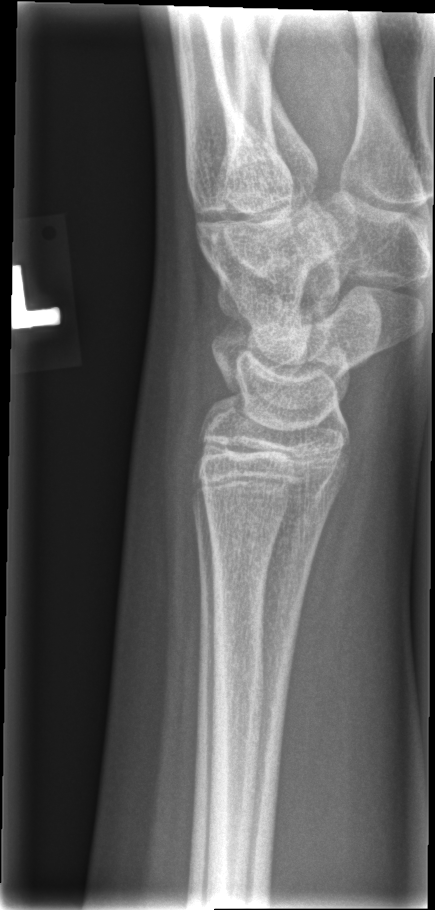
Lt wrist plain film; lat projection; female, 14.1 yo:
FINDINGS — No fracture bounding box.